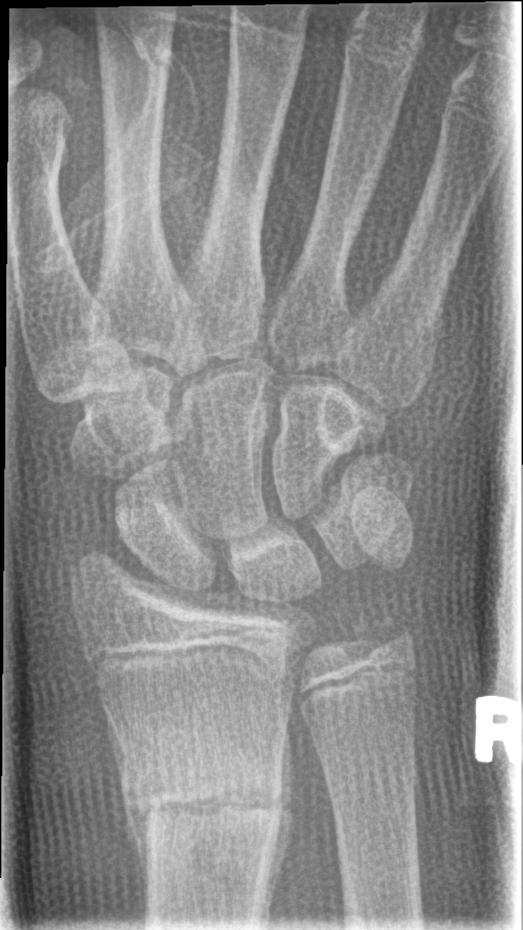 Right pediatric wrist radiograph; PA/AP projection; age 16.2 y, boy; follow-up; cast present; image 75.3 mm wide.
Bounding boxes in image-pixel xyxy.
Two Fx at bbox(114, 737, 293, 860) bbox(348, 606, 417, 656).
Periosteal thickening identified at bbox(103, 703, 150, 922), bbox(260, 715, 292, 928).
Fracture classified AO/OTA 23r-M/3.1; 23u-E/7.